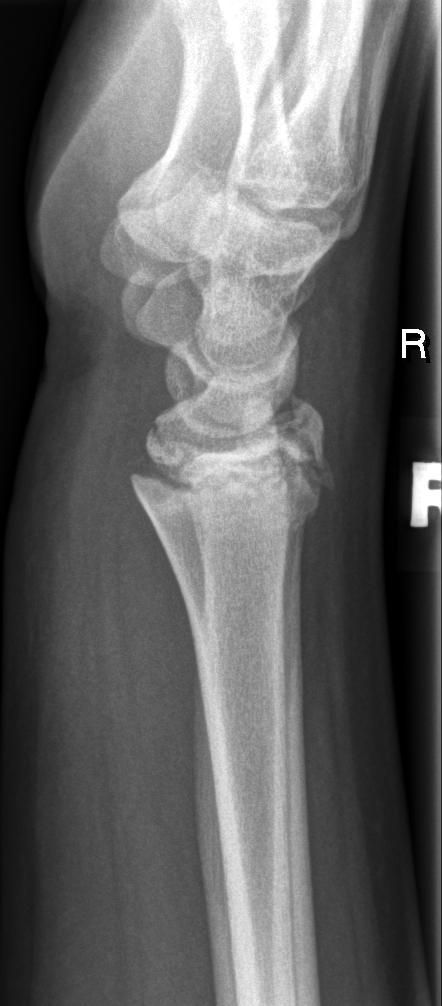
Right wrist plain film, lateral view
* Bone fracture: [x1=126, y1=388, x2=342, y2=536].